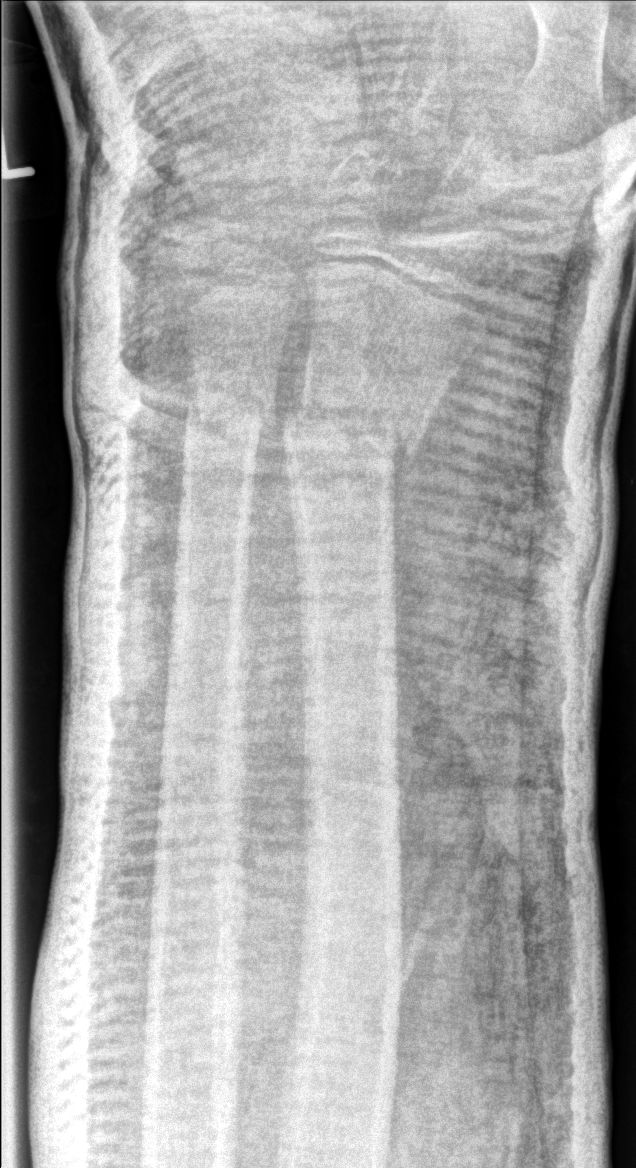

AP projection, left wrist plain film, pediatric patient (male, age 11.4) —
Fracture = 2 @ [x1=277, y1=390, x2=427, y2=476] [x1=182, y1=380, x2=277, y2=432]
AO/OTA = 23r-M/3.1; 23u-M/2.1; 23u-E/7